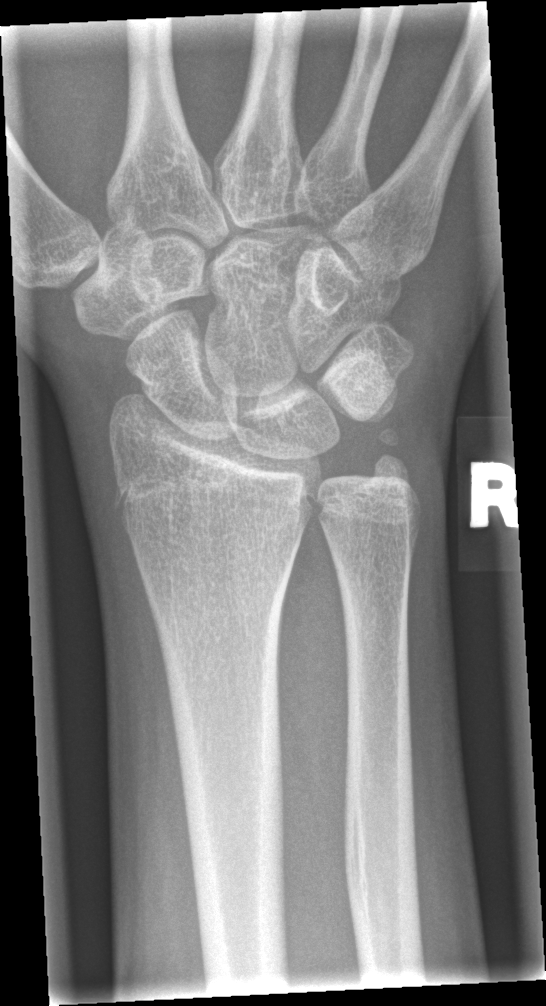
Frontal view, right plain radiograph of the wrist.
FINDINGS: Fx — (left=363, top=422, right=417, bottom=495).